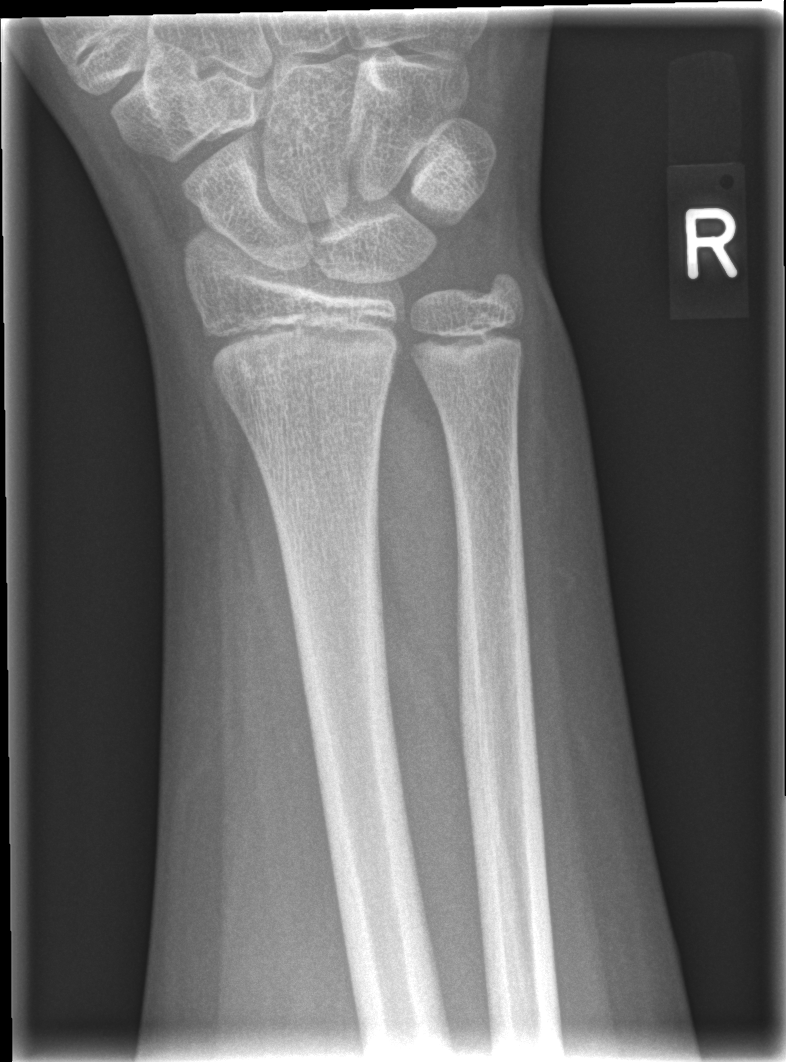 Right wrist XR; AP projection; 786 by 1062 pixels.
  fracture: none labeled